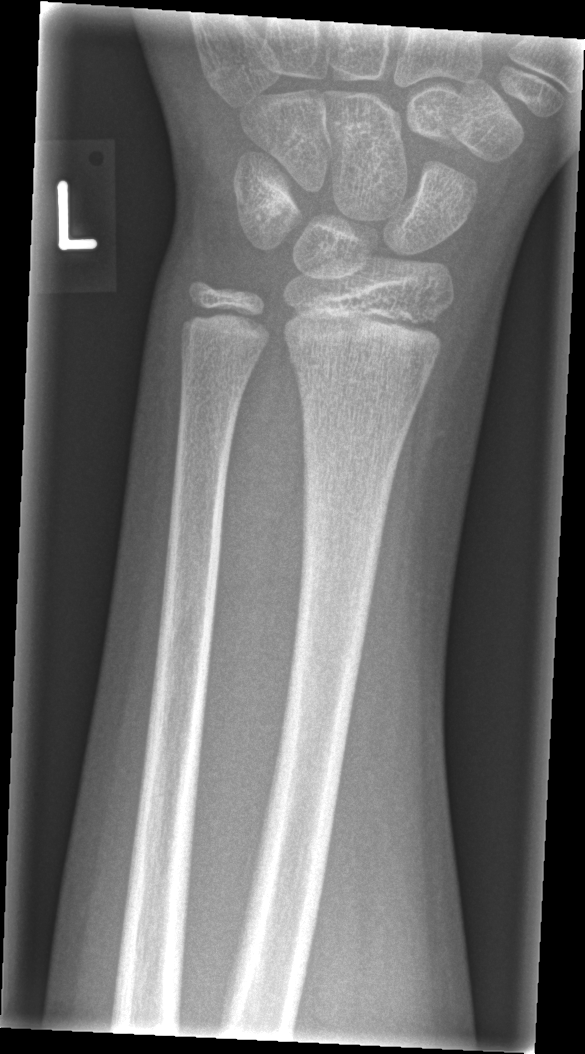

PA/AP projection; Lt plain radiograph of the wrist; 9.7-year-old girl; presentation radiograph:
Bone fracture = none labeled